Frontal projection; left wrist plain film; 7.6-year-old girl —

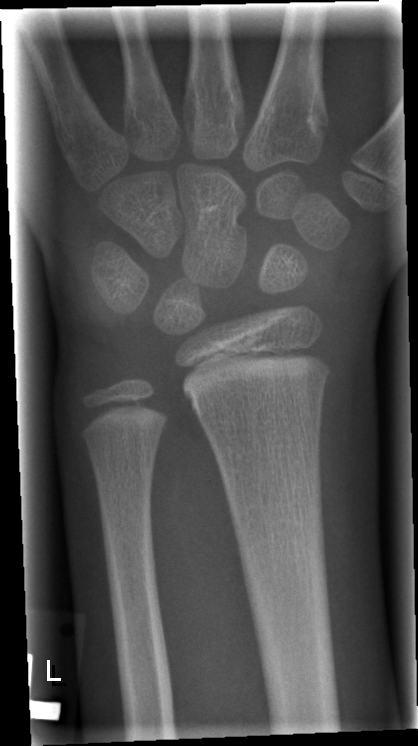 bone fracture: none labeled